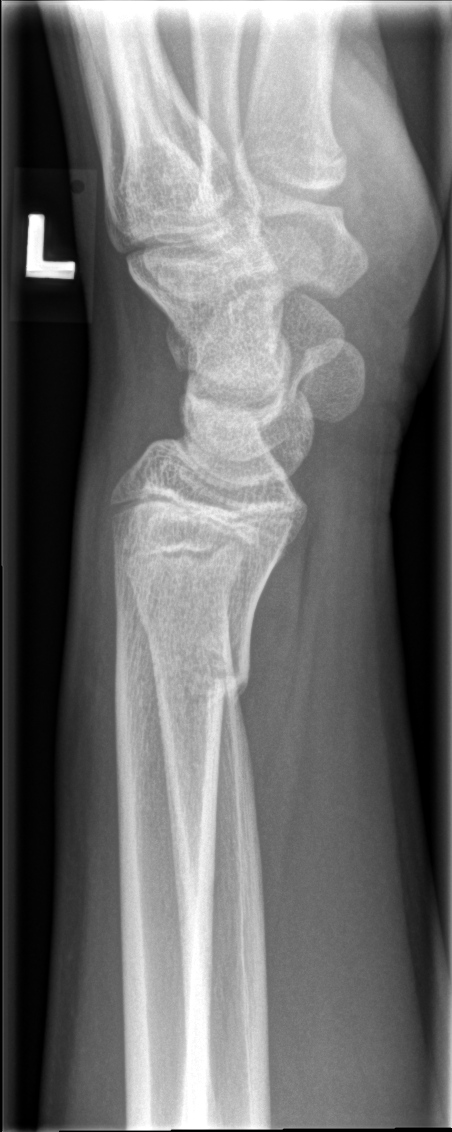 L wrist X-ray | lateral view | pediatric patient (male, age 15.1)
Bone fracture = bbox(108, 631, 253, 728)